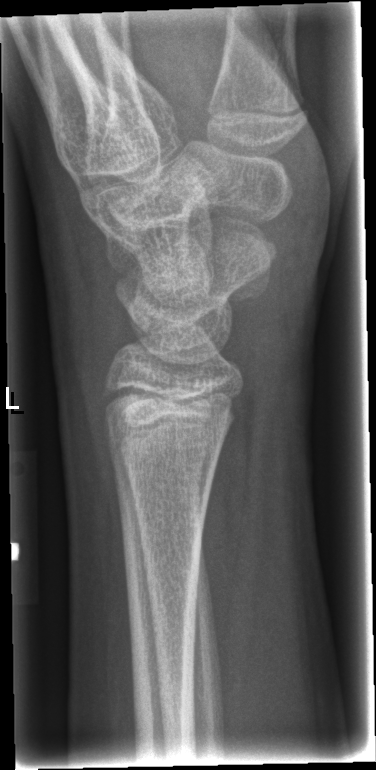 Lateral · left wrist radiograph · 11.9y F · index exam · acquired on Siemens
{"fracture": "none labeled"}